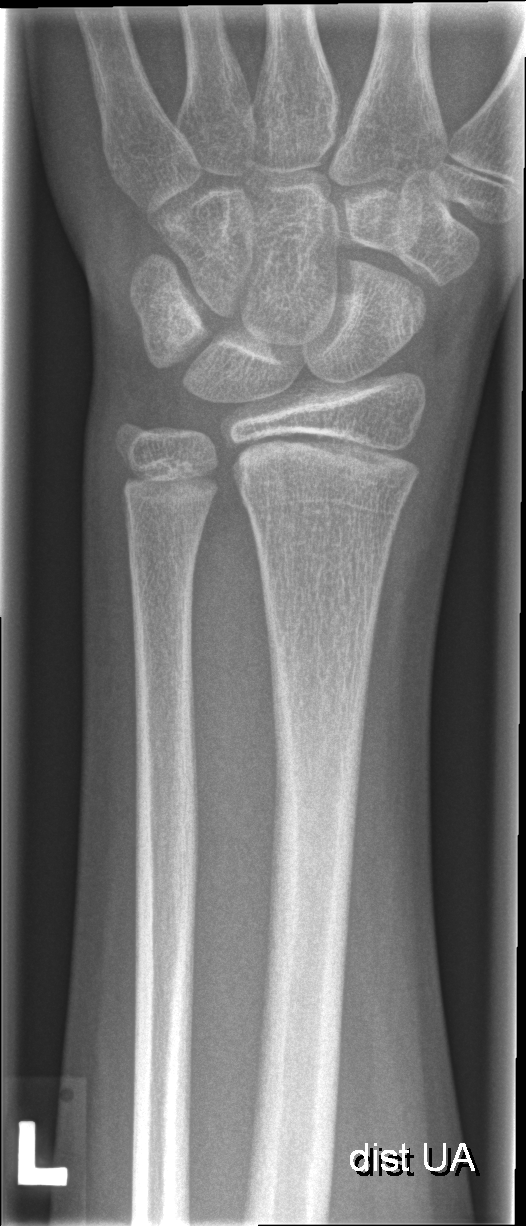
Lt wrist plain film · PA/AP
AO/OTA classification: 23r-M/2.1. Fracture: present but not clearly seen in this view.